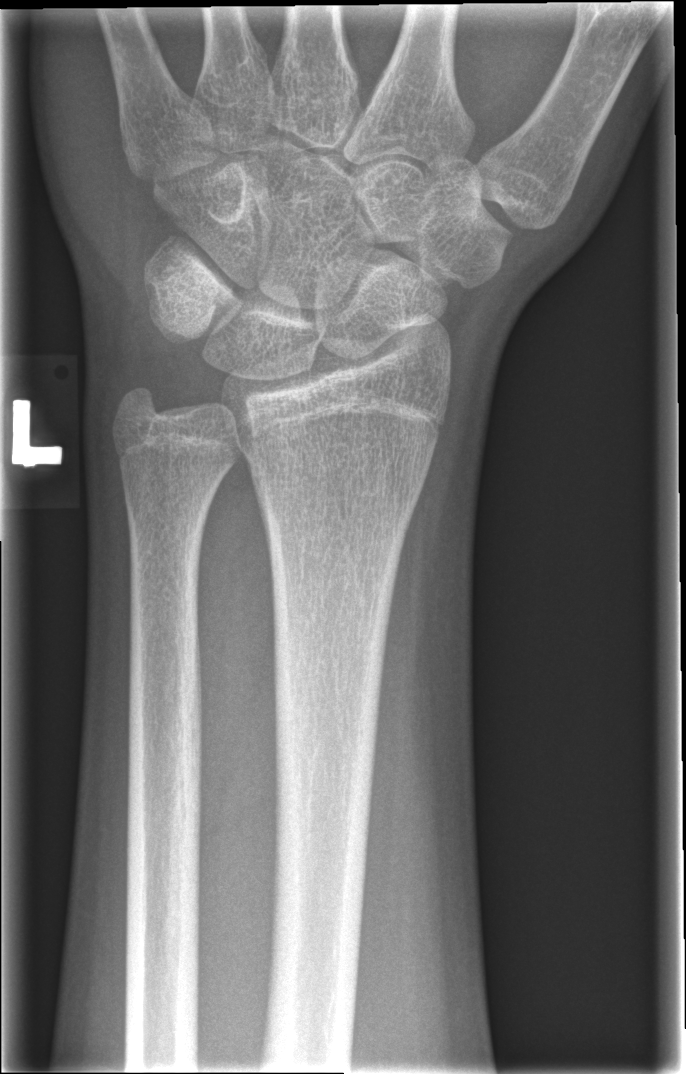 Frontal projection; left wrist radiograph; 686 x 1074 px
No fracture bounding box.